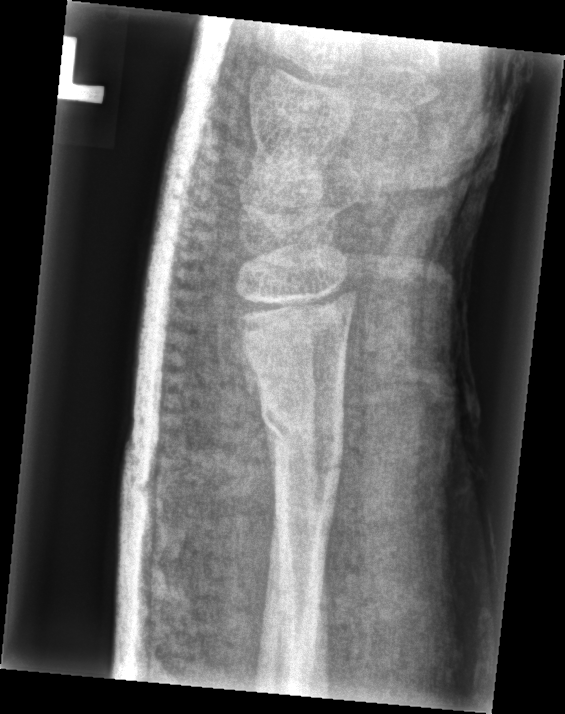
Lateral projection; L wrist XR; subsequent exam; cast present —
Boxes as x1,y1,x2,y2 (top-left / bottom-right, pixel units). Bone fracture identified at (left=258, top=396, right=347, bottom=480). Fracture classified AO/OTA 23r-M/3.1; 23u-M/2.1.